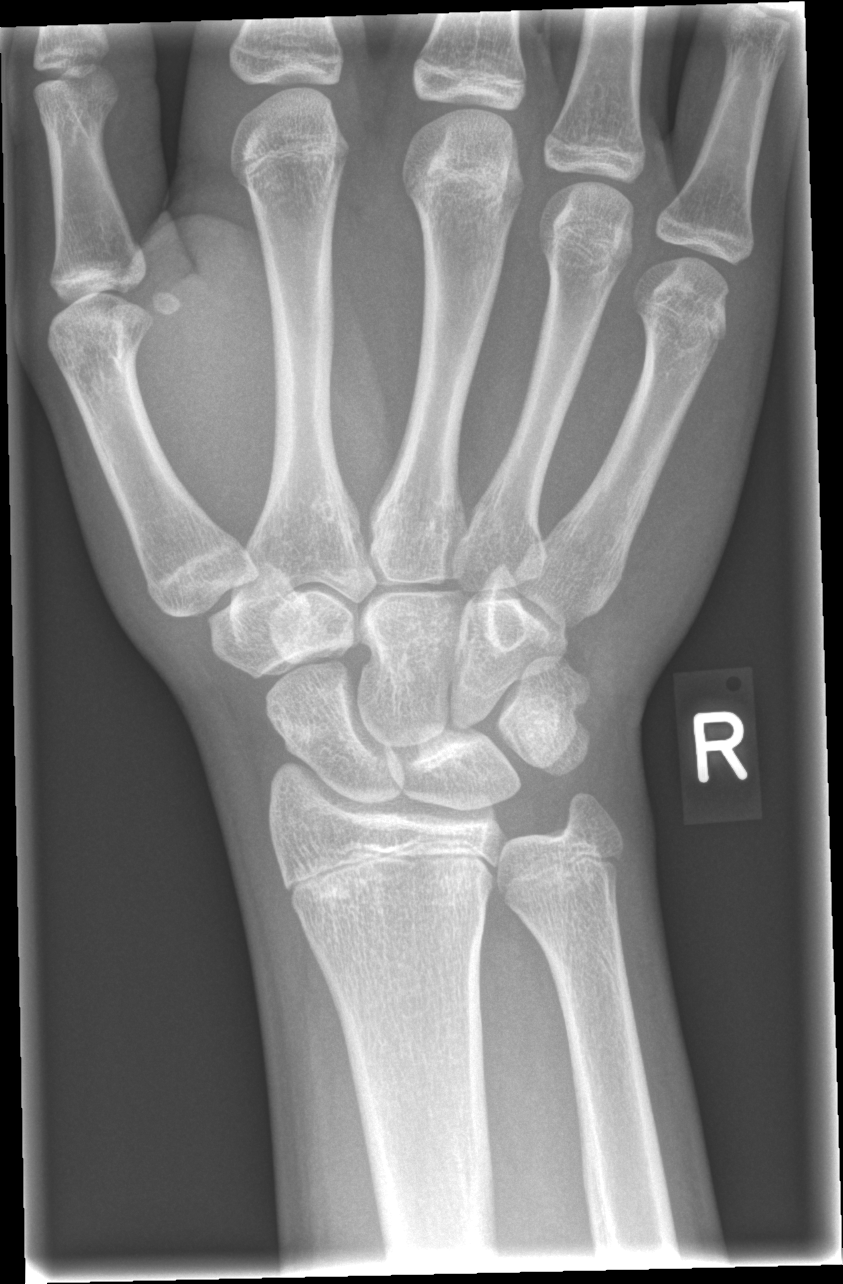 Right wrist plain radiograph of the wrist; AP projection; age 16.7 y, boy; presentation radiograph; image size 843x1284 —
Q: Fracture present?
A: Fracture: none labeled